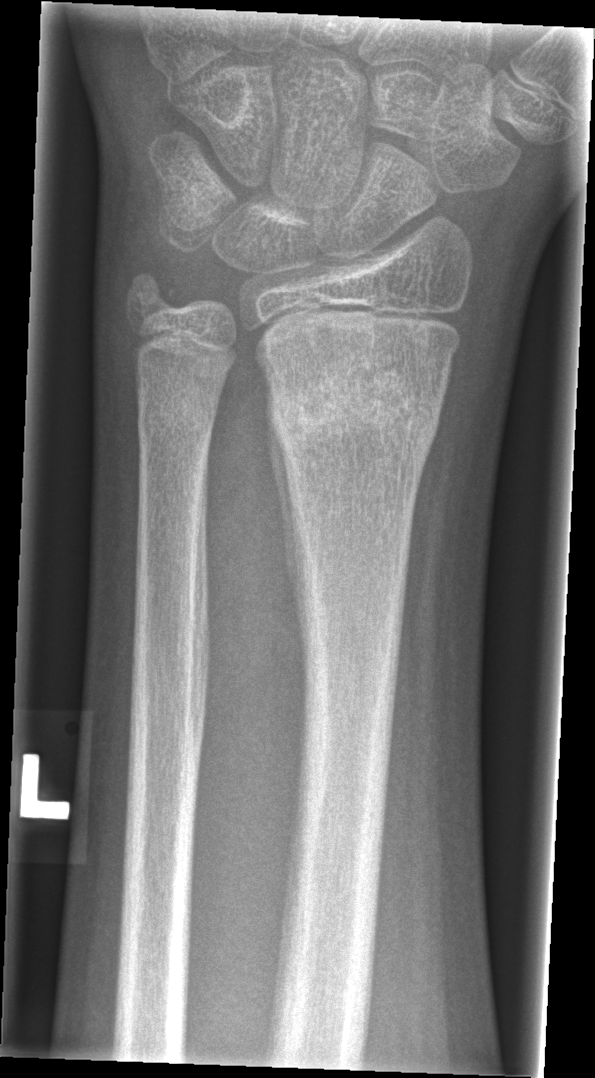

Left wrist X-ray · posteroanterior projection.
FINDINGS: Periosteal reaction: 266,419,307,651. Decreased bone density (osteopenia). Fx identified at 265,358,448,457
  133,389,219,449
  119,263,189,332.